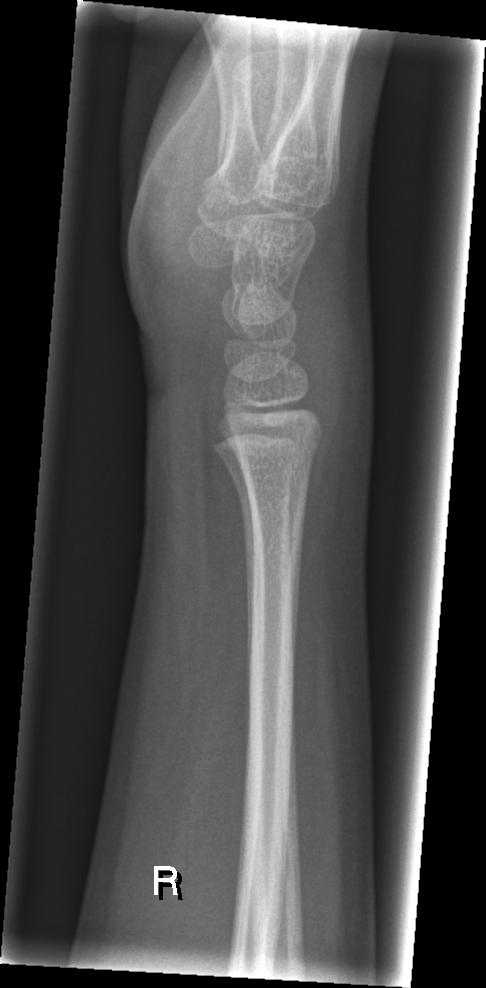

Lateral; right wrist XR; acquired on Siemens.
Fracture: none labeled.